Lateral projection · R wrist X-ray 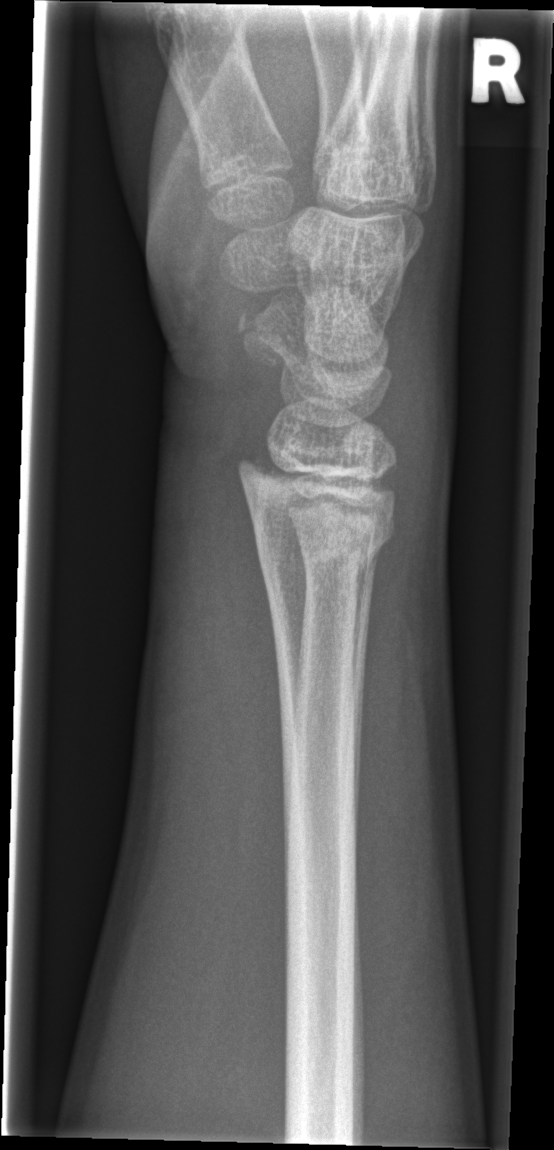 (boxes as x1,y1,x2,y2 (top-left / bottom-right, pixel units))
Fx = 1 @ 226 452 401 574
AO classification = 23r-E/2.1; 23u-E/7